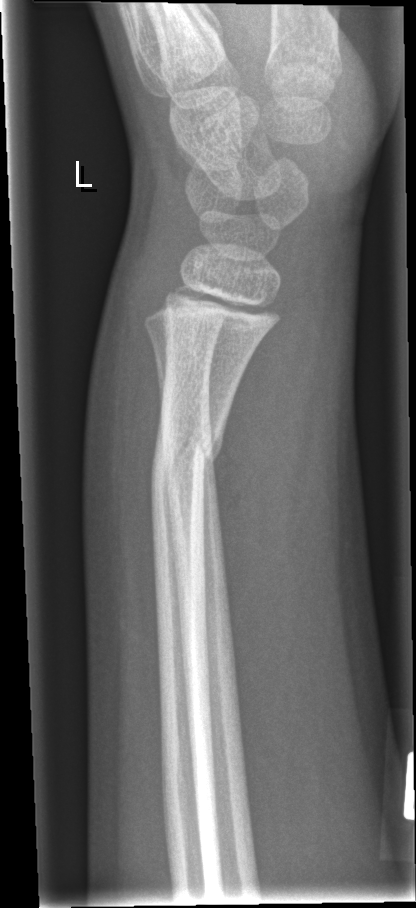

L pediatric wrist radiograph · lat projection · male, 8.1 yo · index exam · Siemens · 416 by 908 pixels.
Bone fracture identified at bbox(146, 414, 229, 505).
One pronator quadratus fat-pad sign at bbox(212, 282, 322, 601).
Fracture classified AO/OTA 23r-M/2.1.